L pediatric wrist radiograph · lateral · male, 7.8 yo · cast present · image width 86.0 mm — 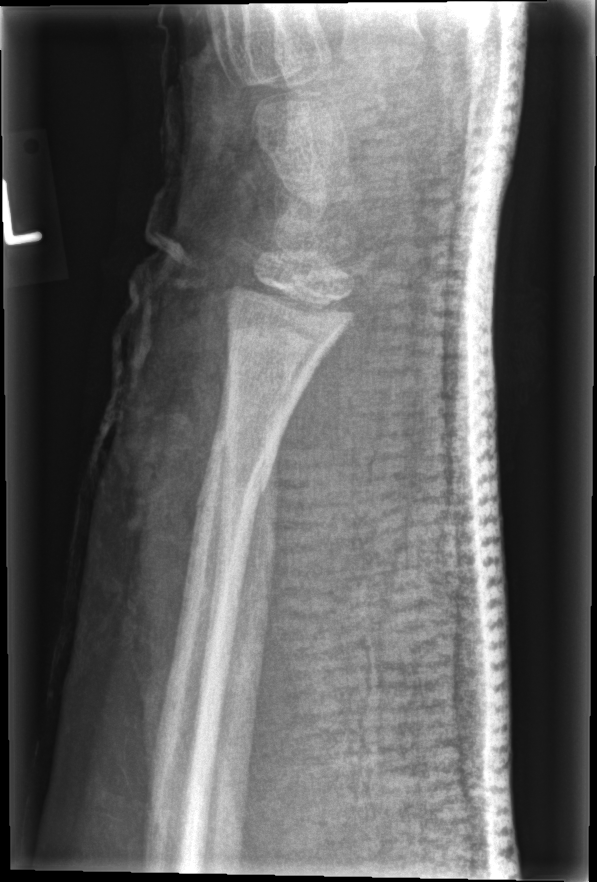
(coordinates are [x1, y1, x2, y2] in image pixels)
Q: Locate any fractures.
A: Bone fracture: <199,441>-<285,538>